Lateral projection; L pediatric wrist radiograph; image 58.8 mm wide —

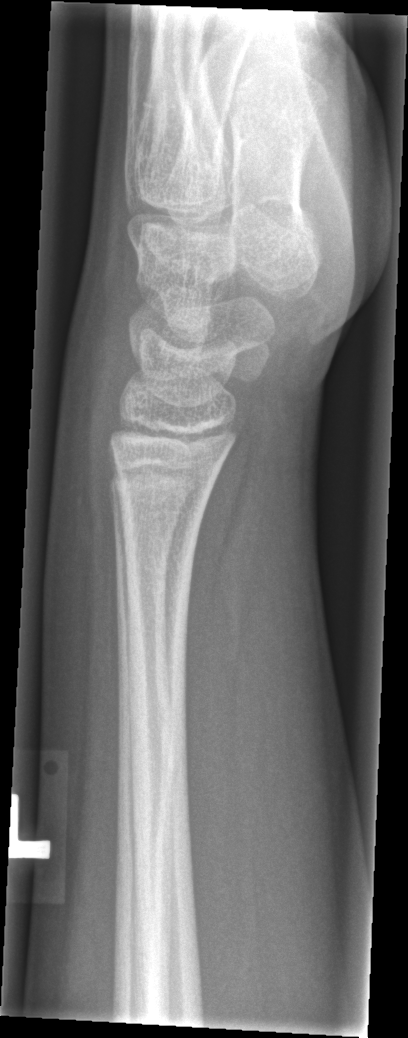

  fracture: none labeled